Right pediatric wrist radiograph | lat projection | pediatric patient (boy, age 13.6) | detector: Siemens | image 75.2 mm wide —

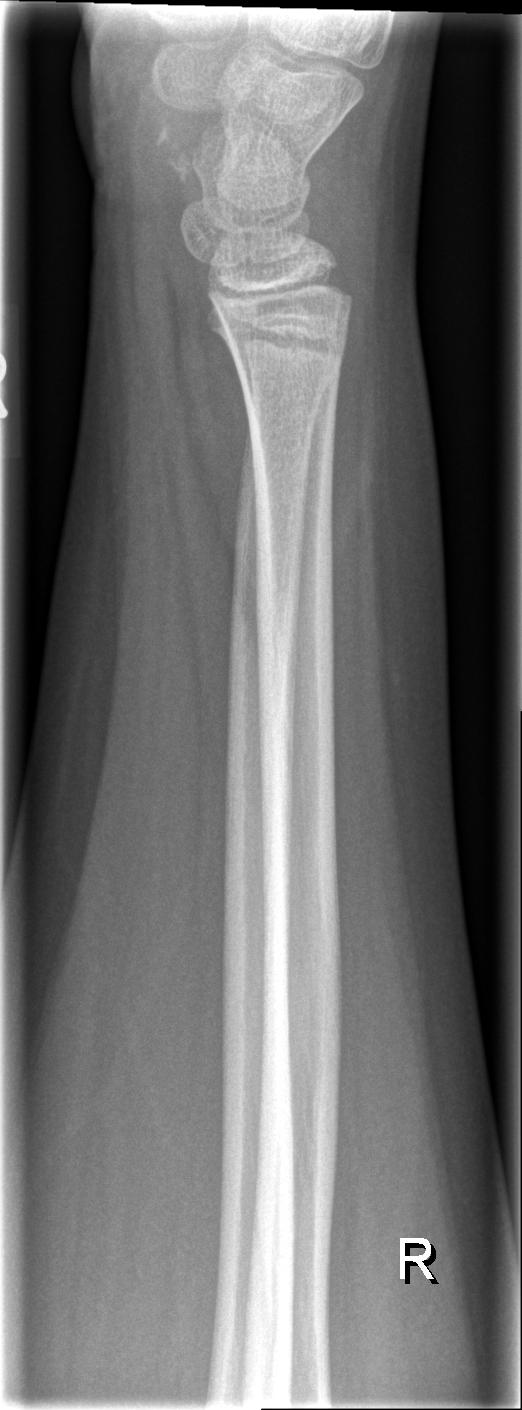 Fx: none.